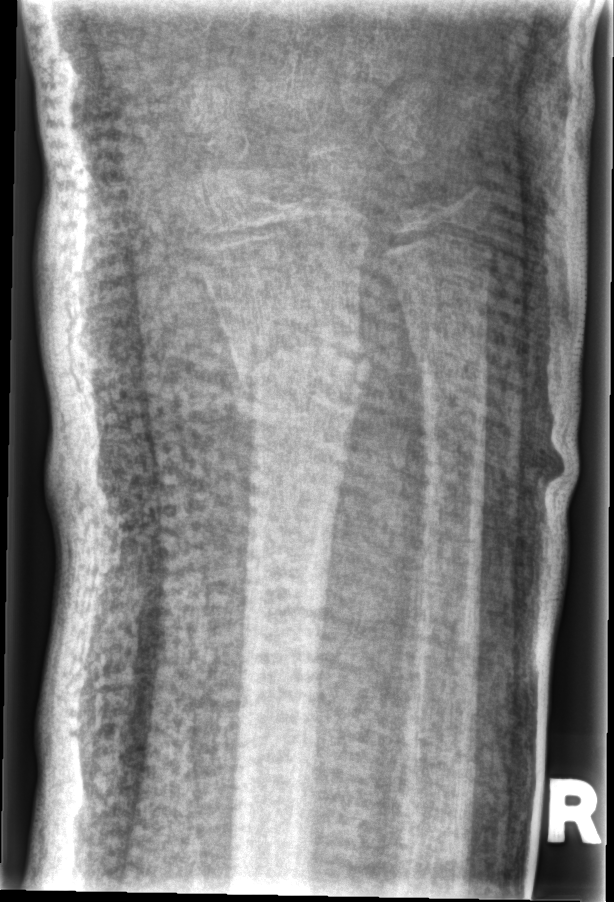 Rt wrist X-ray · AP · pediatric patient (boy, age 9.7) · in cast · image 88.4 mm wide —
Osteopenia.
Fracture: [x1=213, y1=322, x2=379, y2=415], [x1=405, y1=299, x2=491, y2=384].